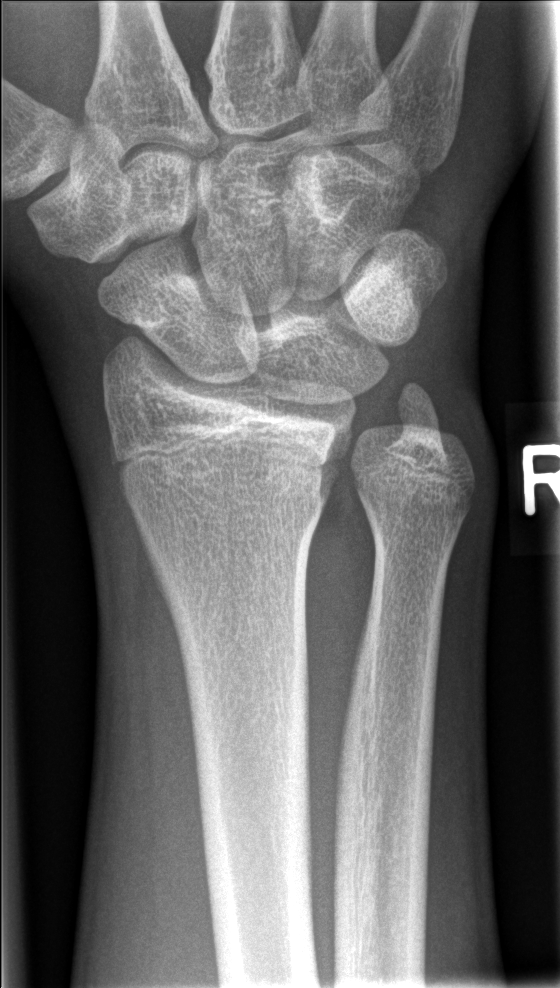 Right wrist X-ray · AP · pediatric patient (boy, age 17.2) · 560 by 988 pixels —
fracture: none labeled